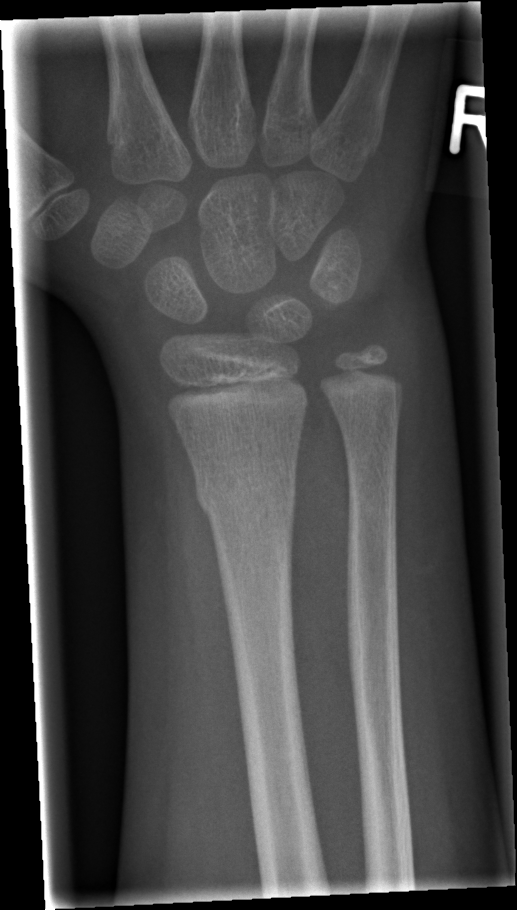
Right wrist plain film · PA · pediatric patient (female, age 6.7) · Siemens · 74.4 mm image width —
FINDINGS: One Fx at <193,460>-<299,519>. Fracture classified AO/OTA 23r-M/2.1.